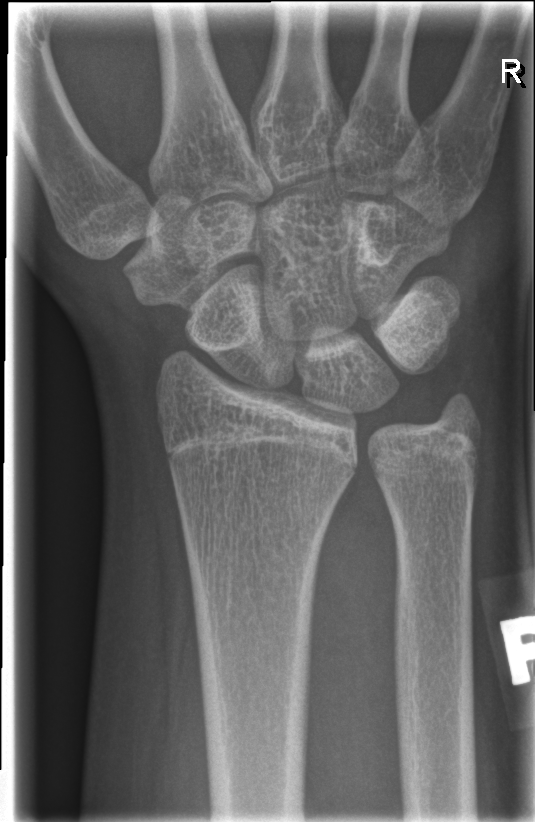

R wrist XR, frontal projection, pediatric patient (girl, age 14.1), initial study —
Fx: none labeled